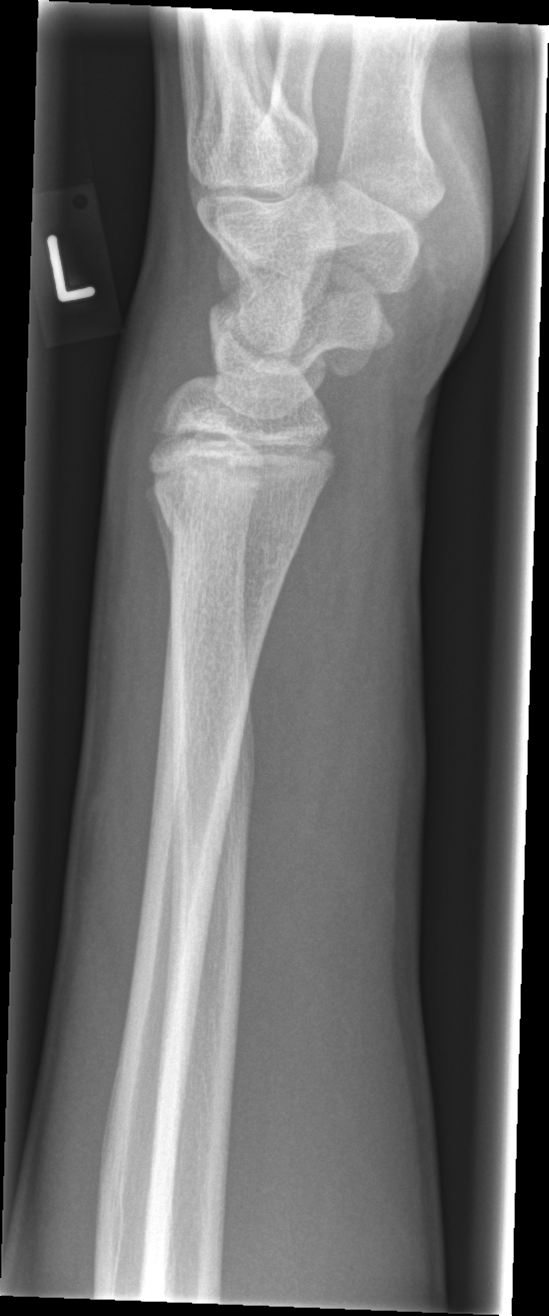 Lat | left wrist plain film | 14.6y M —
Pronator quadratus fat-pad sign = 1 @ (left=241, top=456, right=353, bottom=879)
AO/OTA = 23r-M/2.1
Fracture = 1 @ (left=155, top=482, right=307, bottom=580)